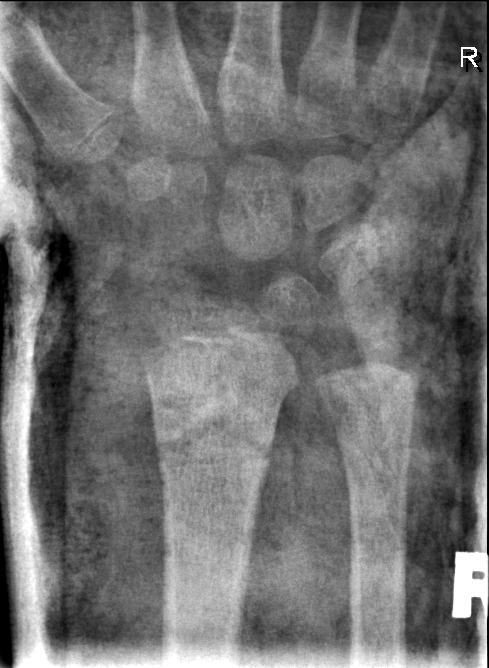 Posteroanterior projection · R wrist XR · 7.7-year-old male · imaged through cast.
(pixel coordinates, top-left origin, xyxy)
Fracture: 1 @ <150,421>-<285,483>